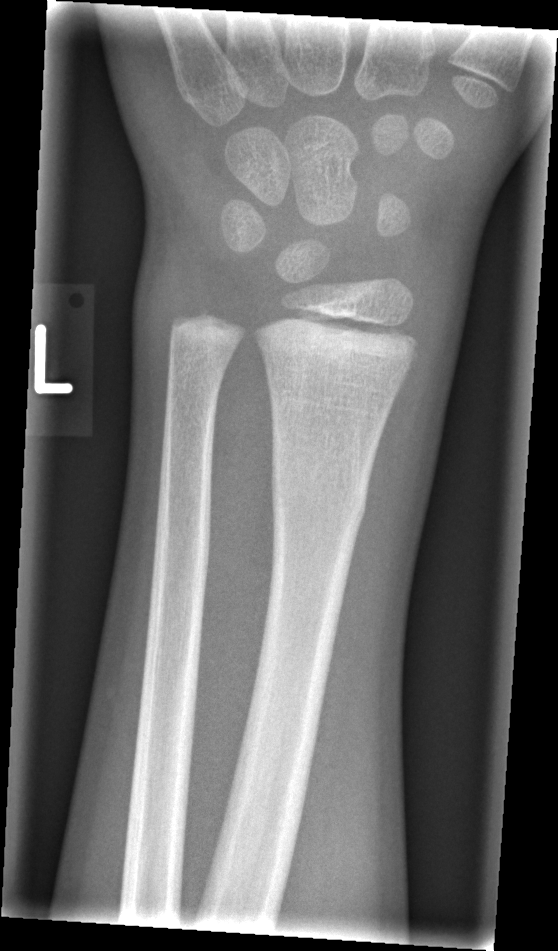

PA projection; left wrist X-ray; age 6.6 y, boy; index exam; Siemens.
  # bounding boxes in image-pixel xyxy
  ao: 23r-M/2.1
  fracture: 1 @ 266,467,374,526